L wrist radiograph | AP projection

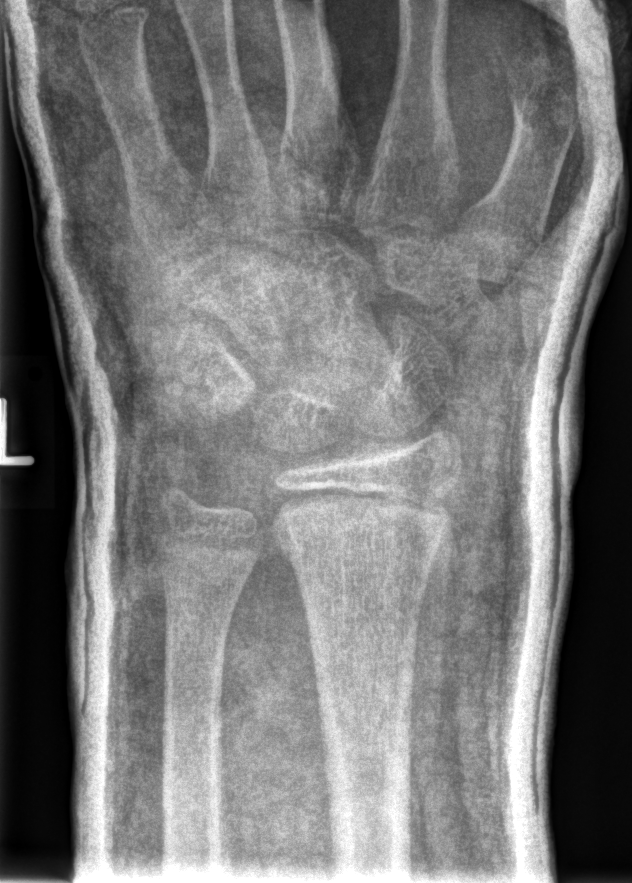

- AO code 23r-E/2.1.
- Bone fracture identified at 273 485 457 566.